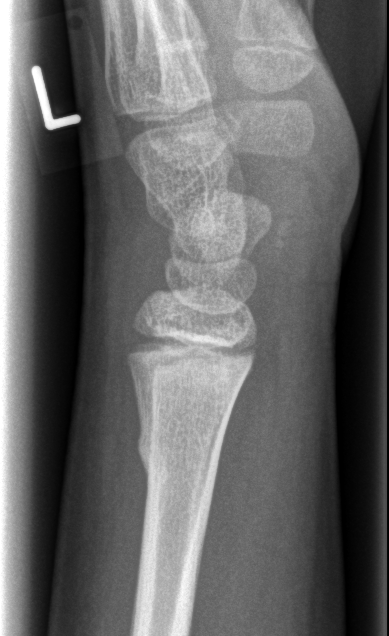

Left wrist XR · lateral · pediatric patient (boy, age 11.1) · 389 by 636 pixels
Boxes as x1,y1,x2,y2 (top-left / bottom-right, pixel units). One bone fracture at (left=132, top=425, right=219, bottom=478).